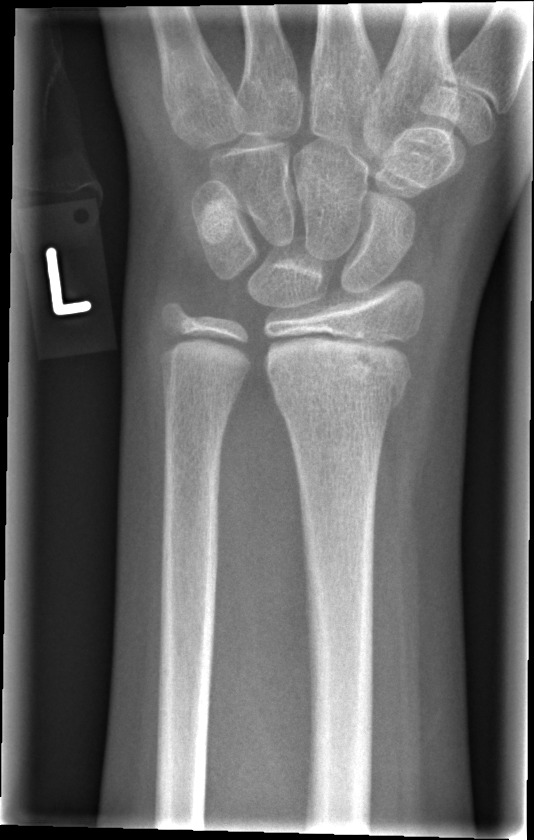
Left wrist pediatric wrist radiograph, frontal projection:
{"_coords": "bounding boxes in image-pixel xyxy", "ao": "23r-M/3.1", "fracture": "268 362 409 417"}